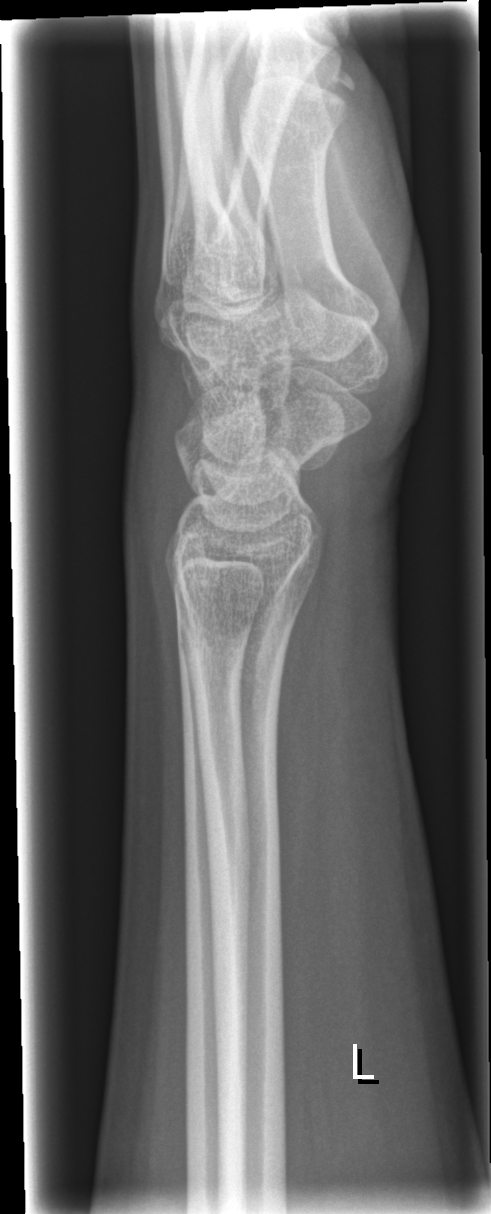

Left pediatric wrist radiograph · lat projection.
No fracture bounding box.